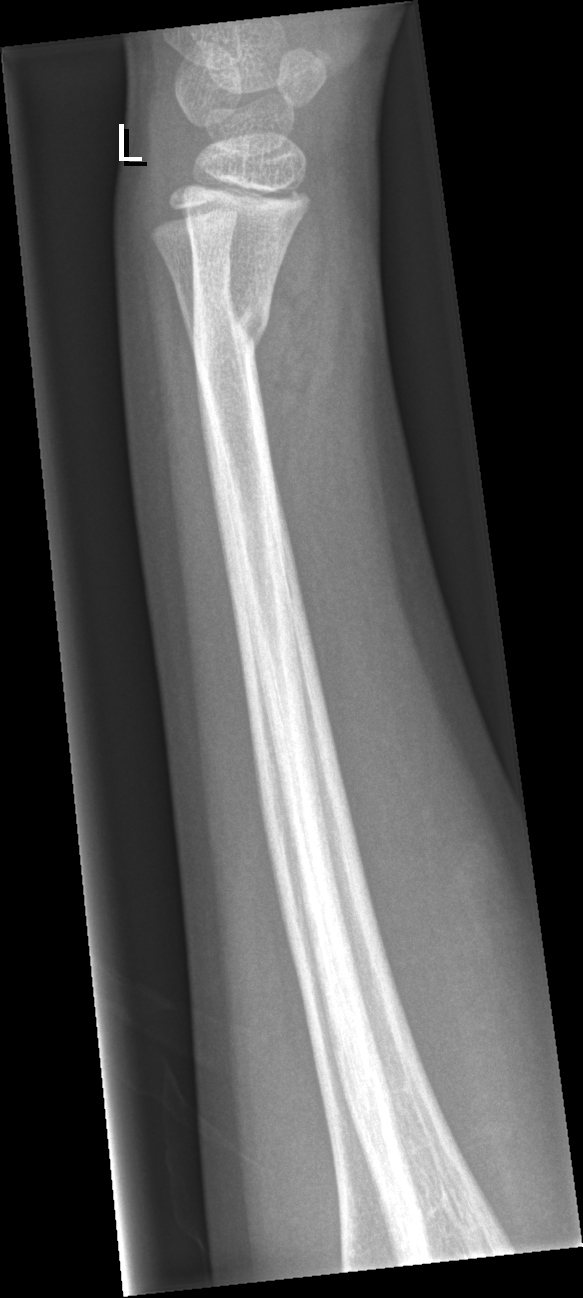 Lt wrist radiograph, lateral projection, image 84.0 mm wide.
AO code = 23-M/2.1
Pronator quadratus fat-pad sign = 1 @ <252,180>-<342,496>
Fracture = <188,291>-<275,378>; <165,247>-<233,293>